L wrist radiograph; lat view; acquired on Siemens —

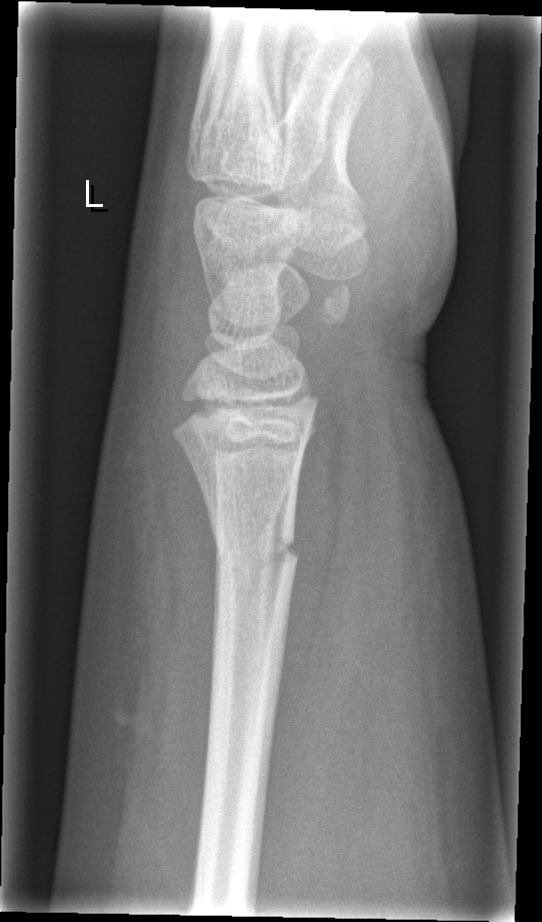 fracture: [209, 521, 302, 578]
AO/OTA: 23r-M/3.1; 23u-E/7